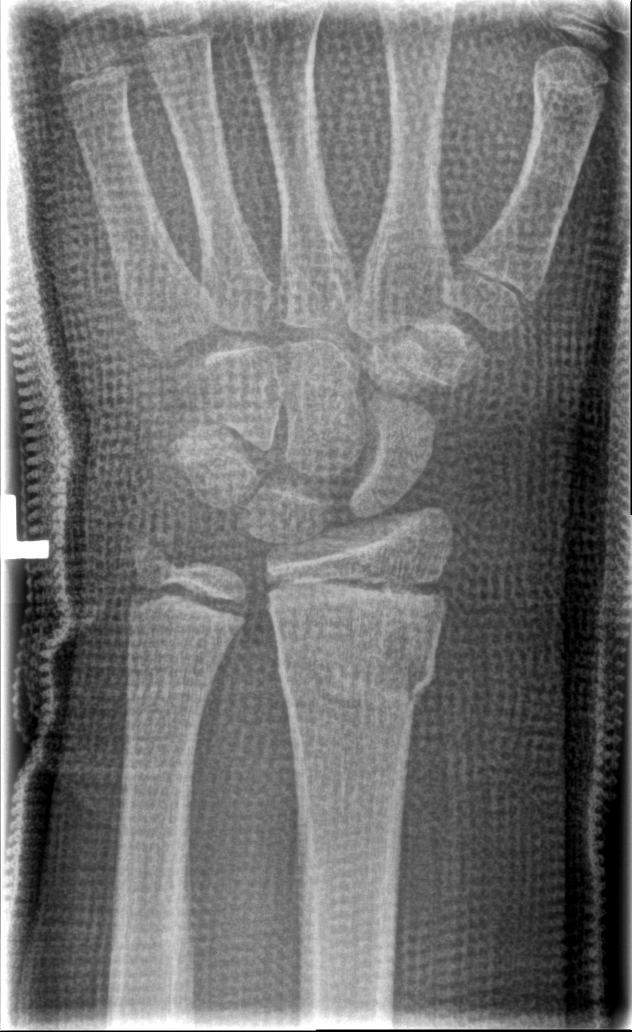 Left wrist X-ray, frontal, cast present, acquired on Siemens, 632x1032
FINDINGS: Fractures — (left=273, top=604, right=441, bottom=728); (left=126, top=522, right=189, bottom=583).